Left wrist plain radiograph of the wrist, lateral view

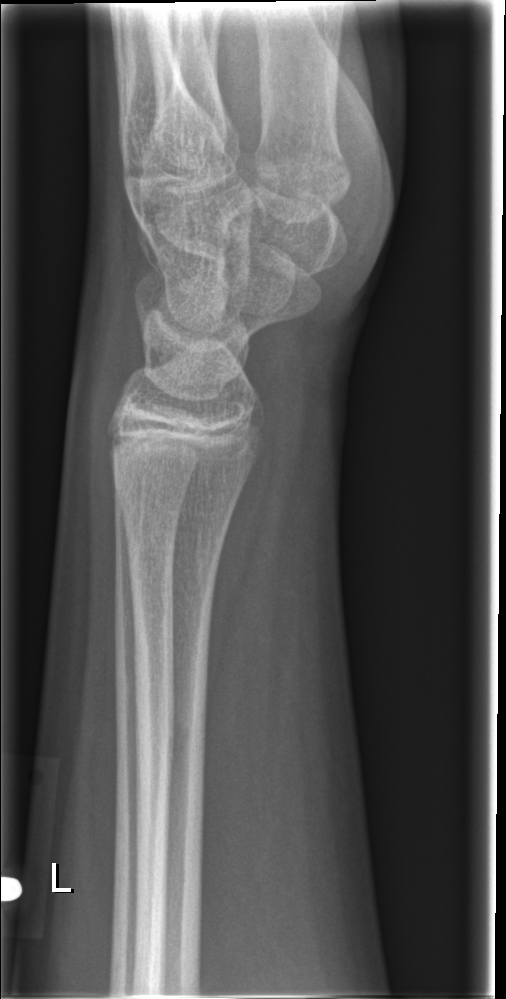

Findings: Fracture: none labeled.